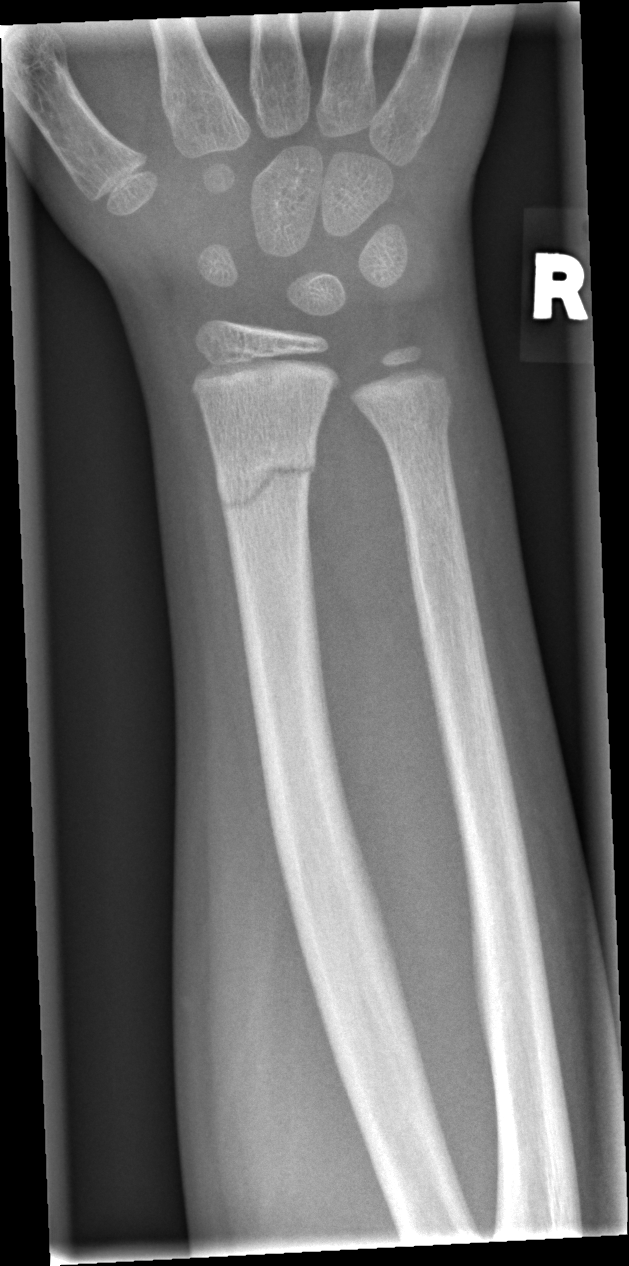

R pediatric wrist radiograph · AP view · index exam · acquired on Siemens
Coordinates are [x1, y1, x2, y2] in image pixels. Bone fractures — 363 379 460 451
  214 449 317 514. Fracture classified AO/OTA 23-M/2.1.